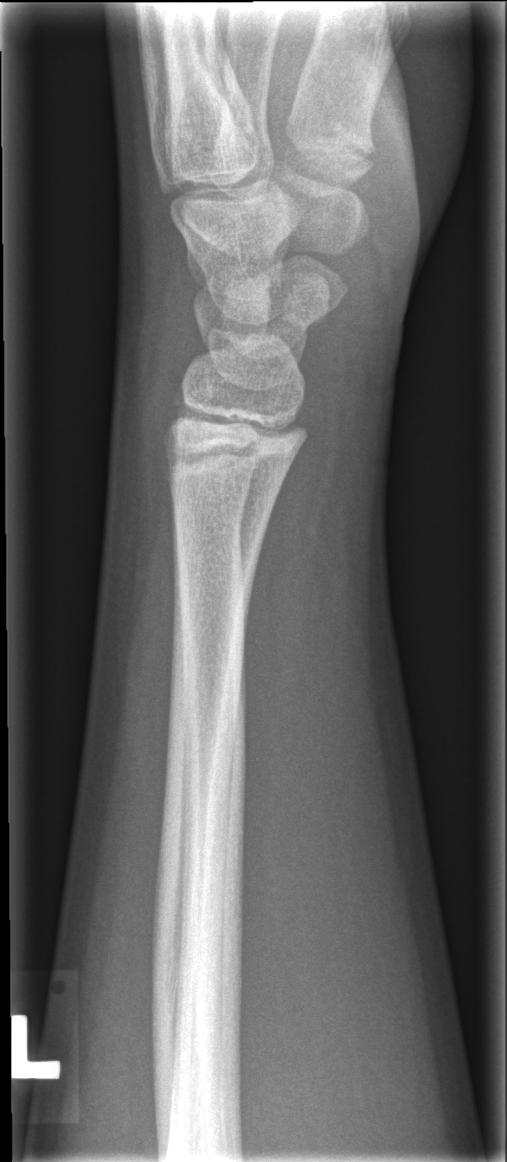 Lat projection · Lt wrist radiograph · boy, 11.7 yo · initial study
FINDINGS — No Fx annotated.